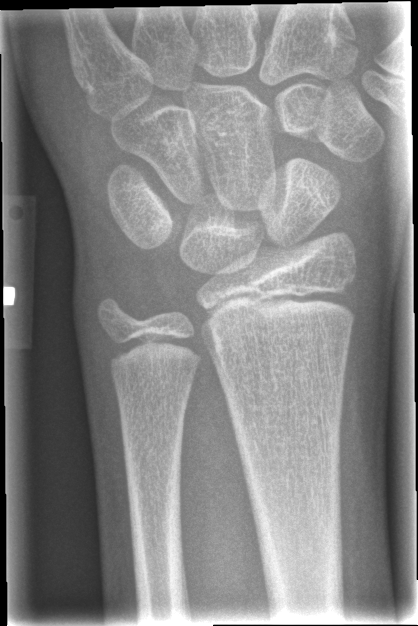

PA projection; left wrist plain film; age 9.4 y, girl
No fracture annotation.